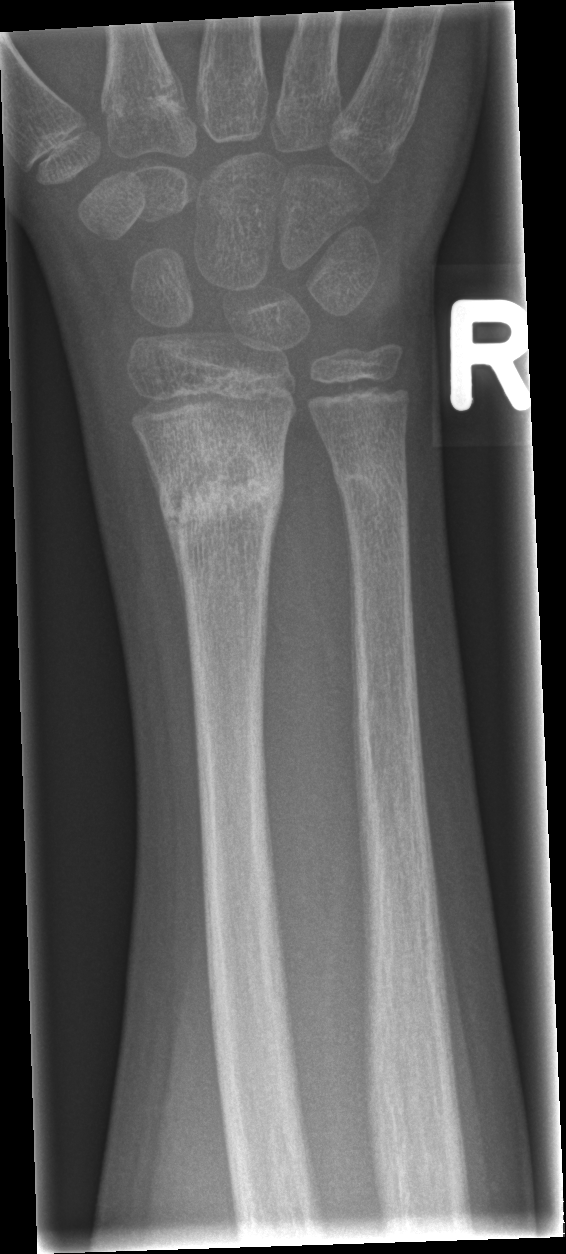
Posteroanterior projection | R wrist X-ray:
FINDINGS: (coordinates are [x1, y1, x2, y2] in image pixels) Osteopenic. Two Fx at (left=158, top=445, right=288, bottom=551) (left=327, top=438, right=413, bottom=525).